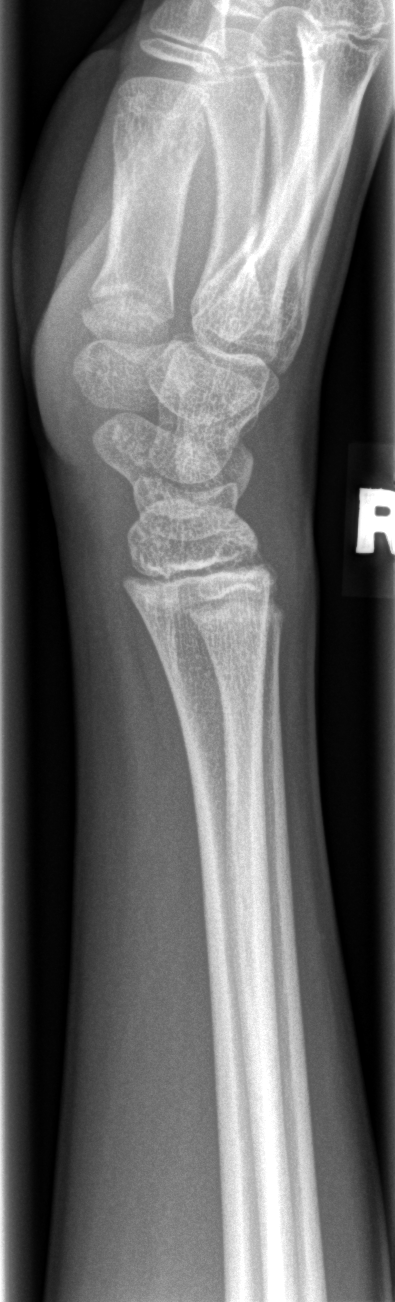
Right wrist XR | lat view —
* Fx: none.